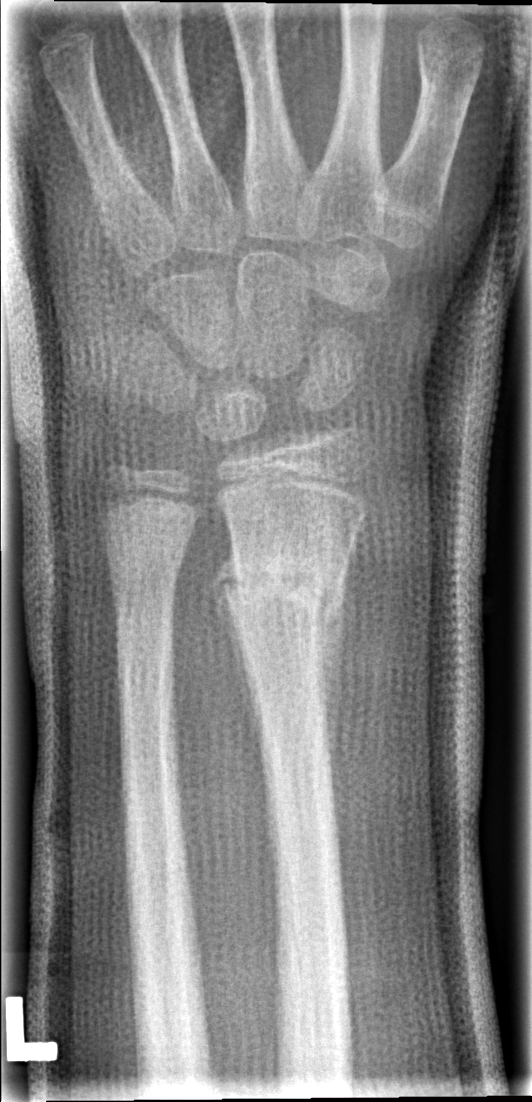
Lt wrist X-ray; PA view; 8.1y M; 532 x 1102 px —
Boxes as x1,y1,x2,y2 (top-left / bottom-right, pixel units).
Two periosteal thickening at 209,529,281,878; 314,561,349,824.
One Fx at 220,544,348,630.